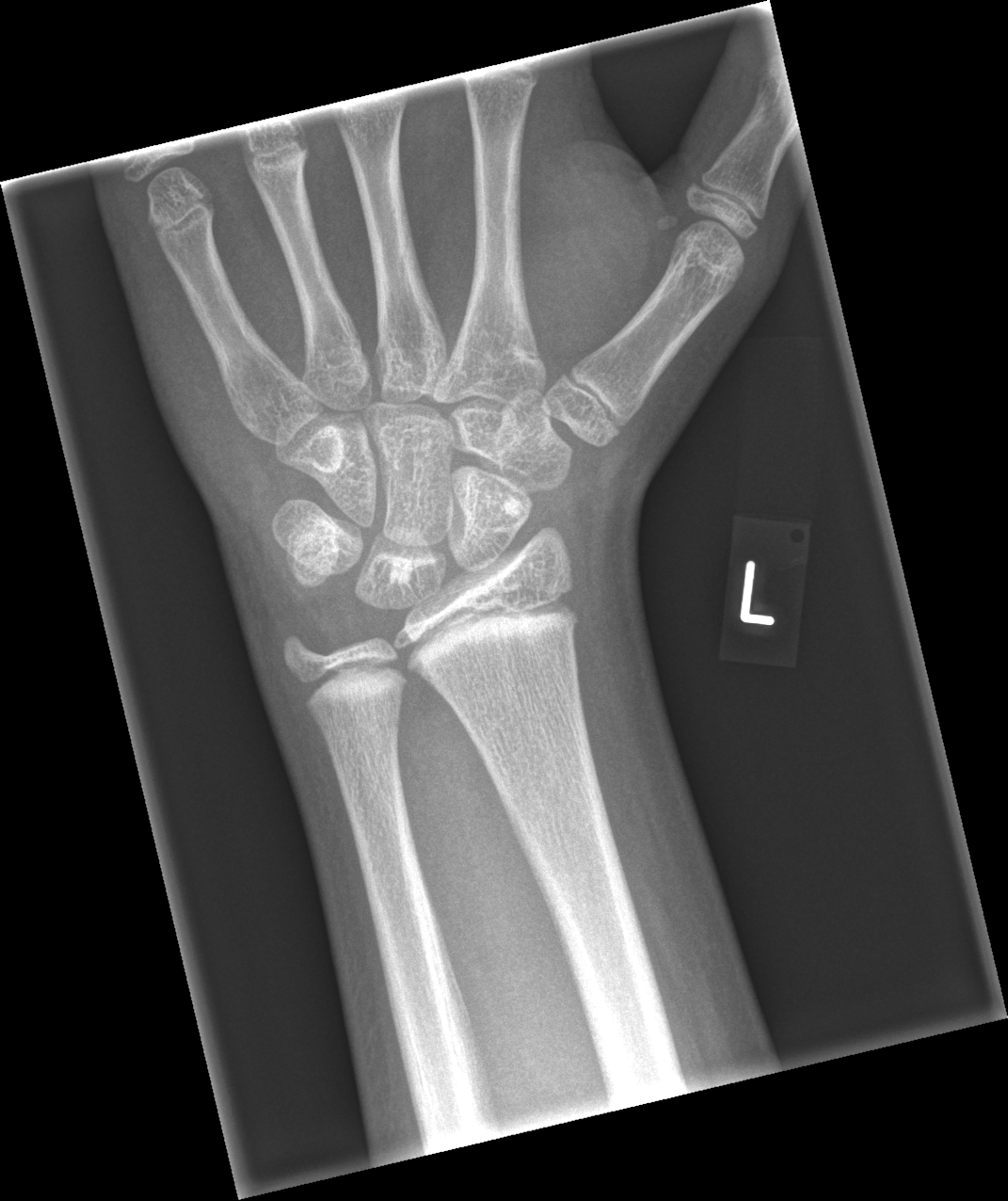 PA projection | L pediatric wrist radiograph | index exam:
Fracture: none labeled